Lat · Lt wrist XR · 16.3y M
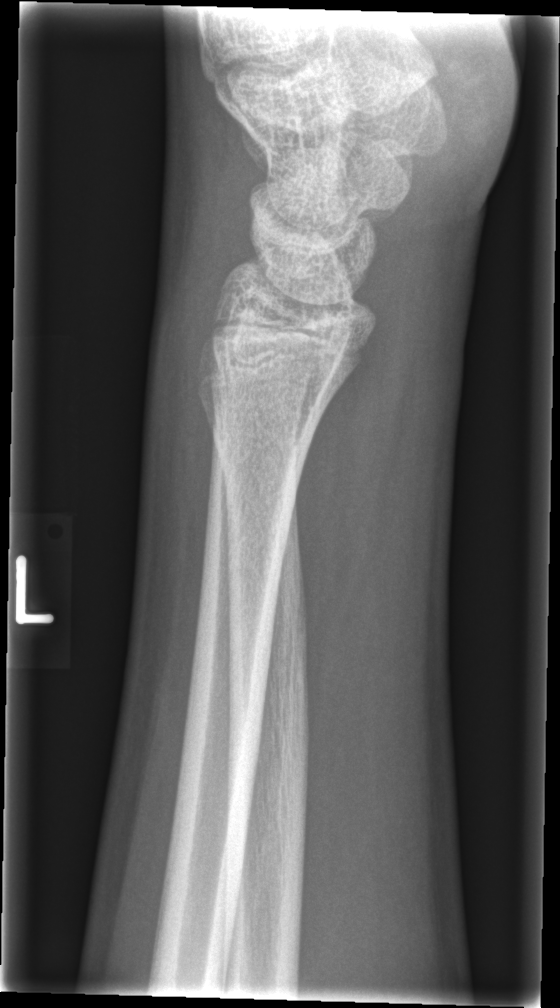

  softtissue: bbox(134, 202, 233, 537)
  fracture: none labeled